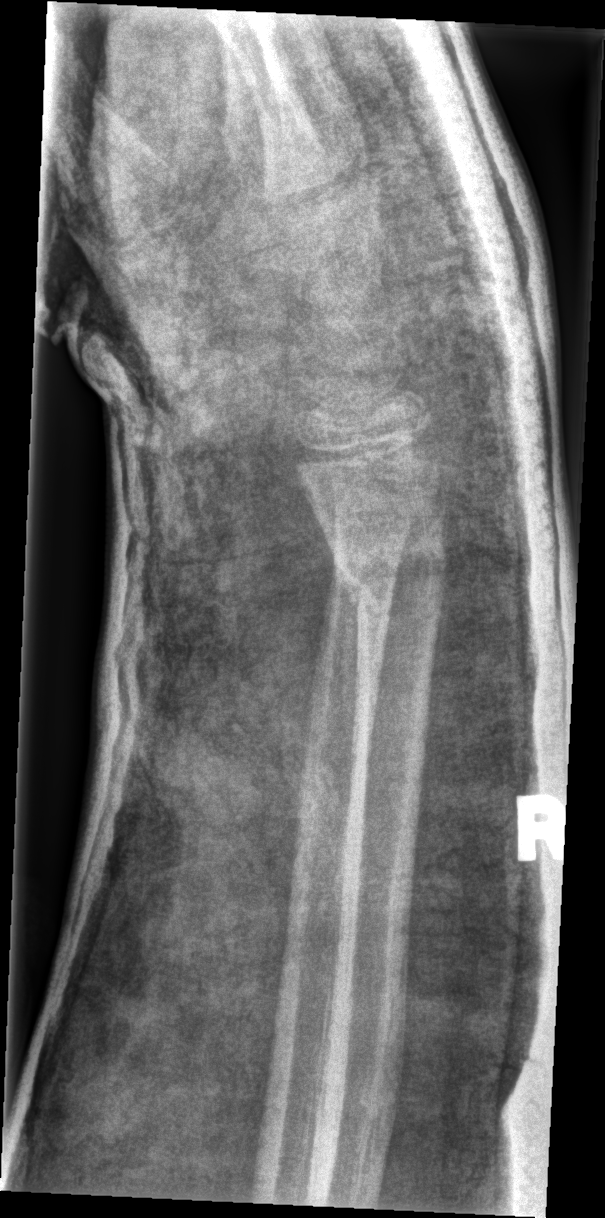 Lateral, right wrist radiograph, pediatric patient (boy, age 9.8), imaged through cast, 87.1 mm image width, image size 605x1218.
Boxes as x1,y1,x2,y2 (top-left / bottom-right, pixel units). AO code 23r-M/3.1; 23u-E/7. Fx identified at (329, 509, 458, 616).